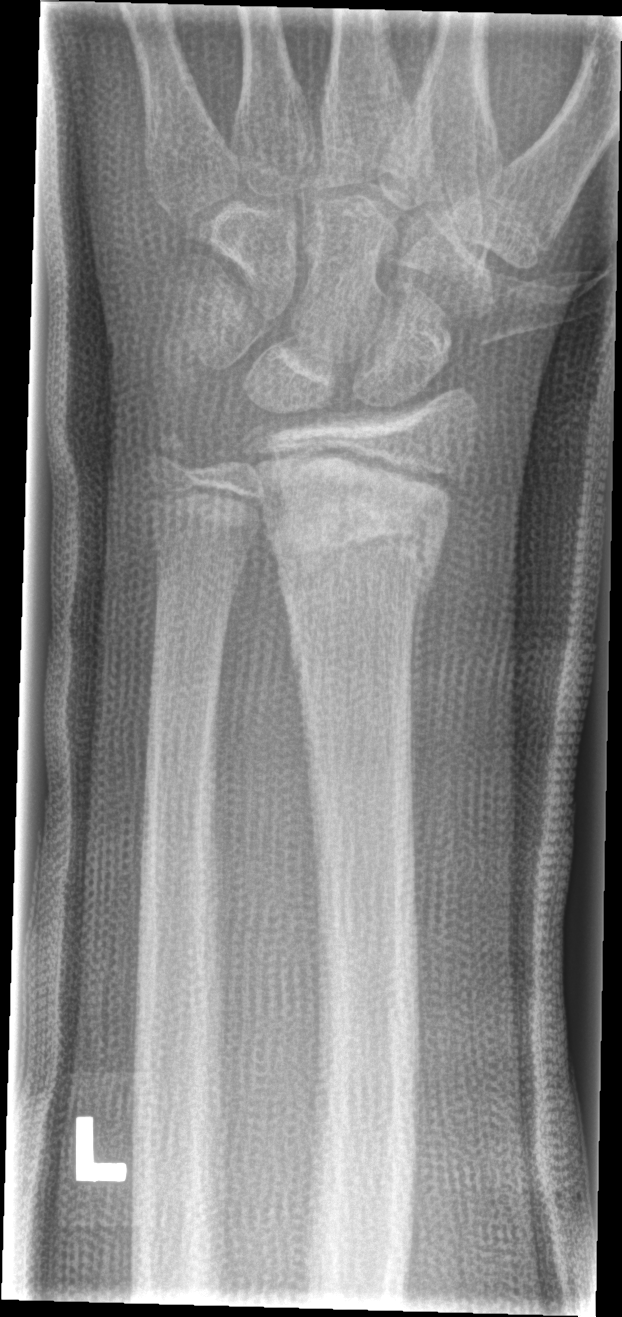

Lt wrist radiograph; posteroanterior view; 14.1-year-old male; cast in situ; 622 x 1317 px:
{"_coords": "coordinates are [x1, y1, x2, y2] in image pixels", "fracture": "2 @ bbox(268, 474, 446, 595), bbox(138, 422, 205, 486)", "ao": "23r-M/3.1; 23u-E/7"}